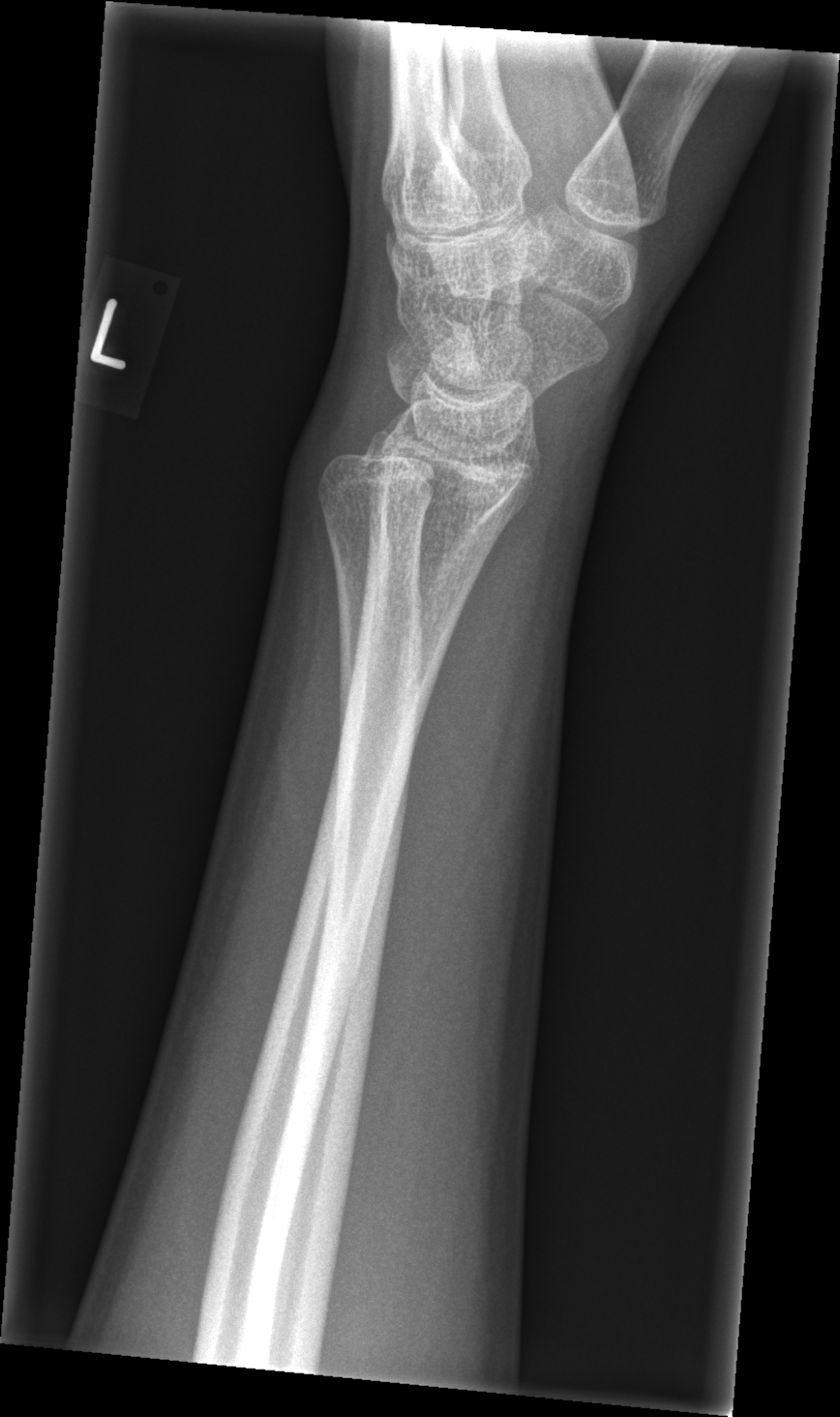
Left wrist XR; lateral view; follow-up study:
• No fracture labeled.
• Bone variant identified at 282 394 445 648.